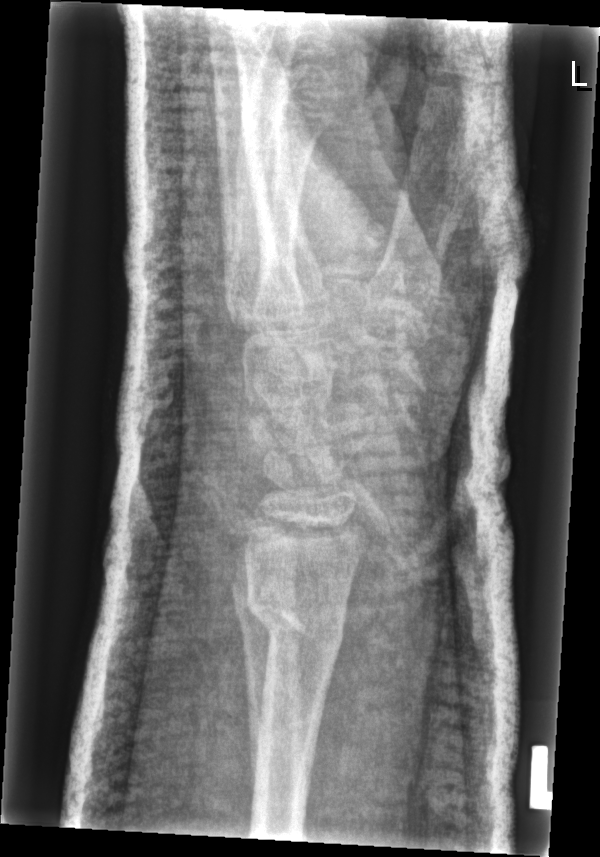

Left wrist X-ray · lat view · pediatric patient (female, age 8.3) · 86.4 mm image width · 600 x 857 px —
(coordinates are [x1, y1, x2, y2] in image pixels)
Q: Locate any fractures.
A: Fracture — 242,587,350,665